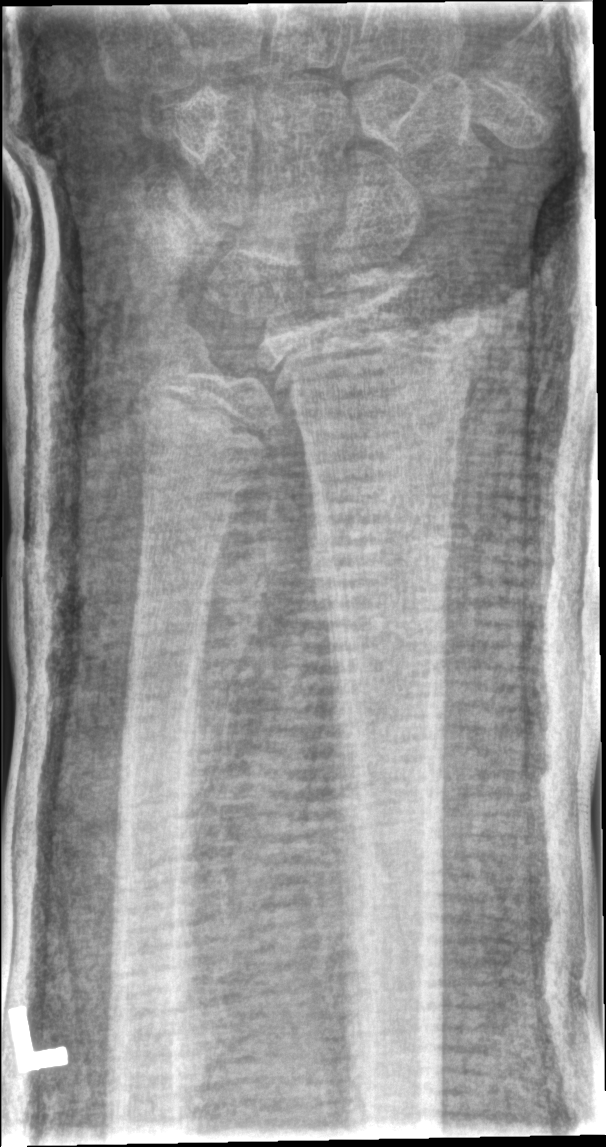
Lt plain radiograph of the wrist | posteroanterior view | in cast | detector: Siemens | 87.3 mm image width:
* Pixel coordinates, top-left origin, xyxy.
* AO/OTA classification: 23r-M/3.1; 23u-M/2.1.
* Bone anomaly: 132 272 313 510.
* Fx — 306 511 458 596.